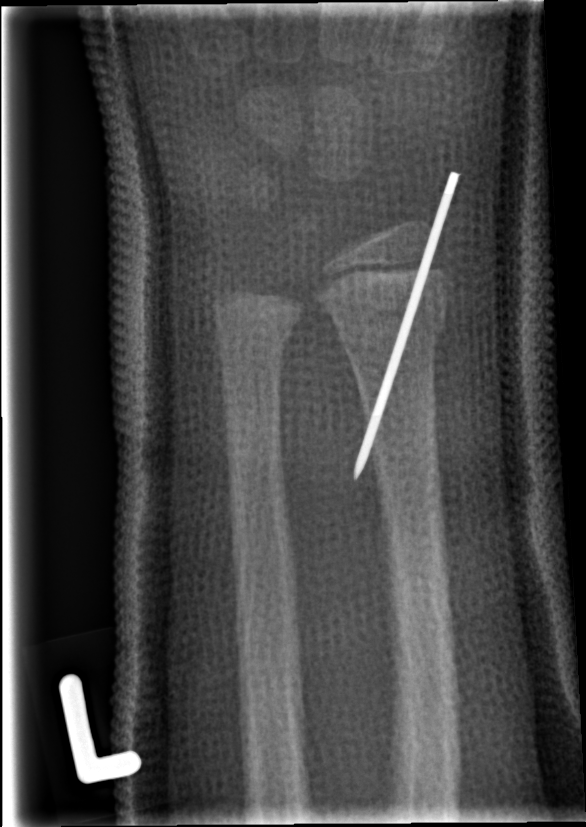 L wrist X-ray · frontal · 586x827 —
Two Fx at (left=335, top=298, right=448, bottom=356), (left=212, top=295, right=299, bottom=346).
Hardware — (left=352, top=166, right=463, bottom=485).